Frontal projection; L wrist X-ray; 13-year-old female; index exam; image size 507x898 — 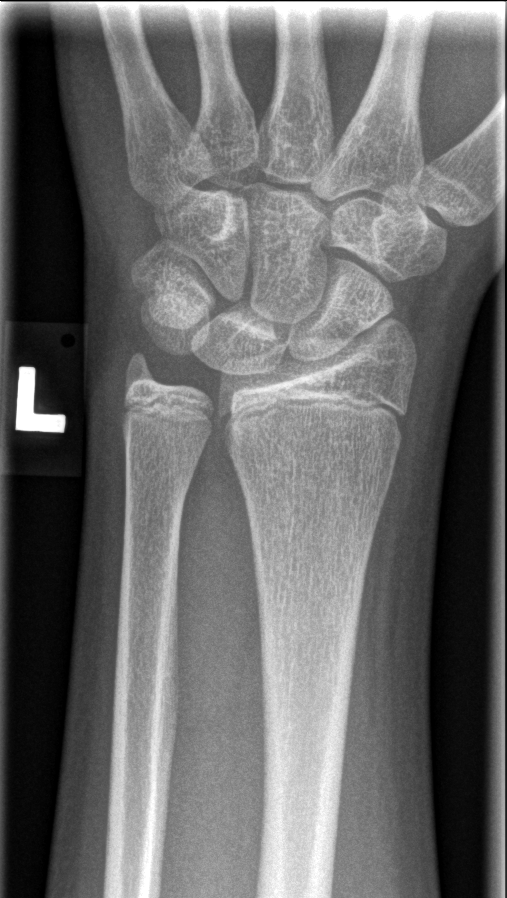 bone fracture: none labeled